R pediatric wrist radiograph; AP view; presentation radiograph; 568 by 918 pixels.
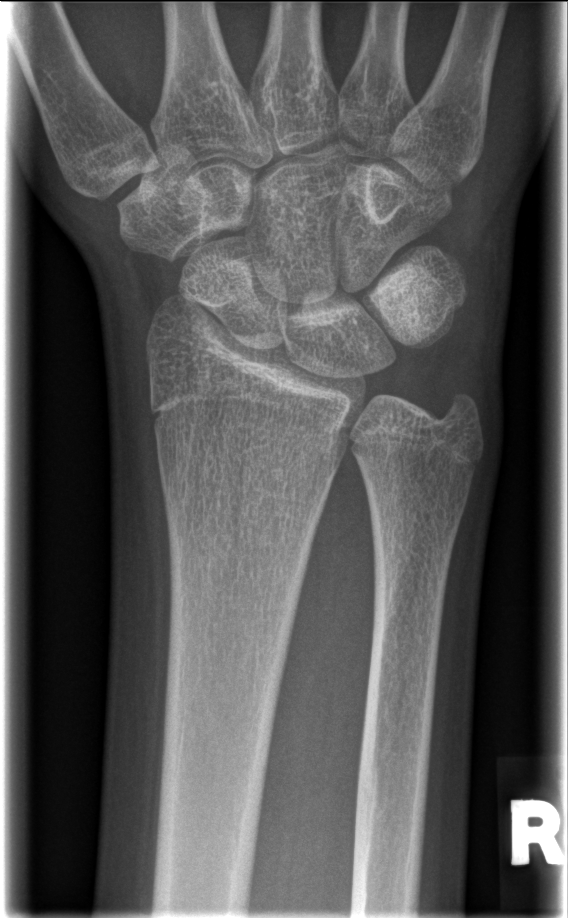
- No fracture labeled.